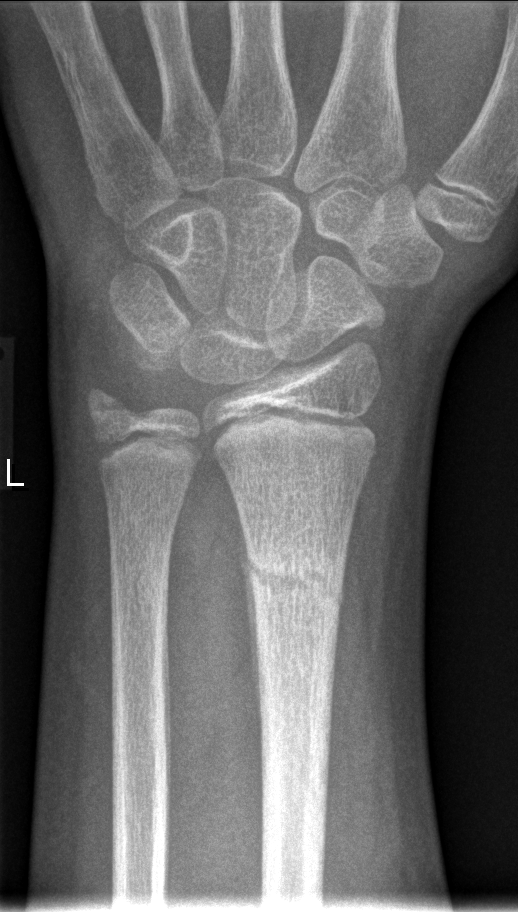

Left wrist plain film | PA view | pediatric patient (boy, age 11.1):
Periosteal new bone: 1 @ <242,536>-<260,716>
Bone fracture: 2 @ <240,535>-<350,621>, <73,377>-<138,430>
AO classification: 23r-M/3.1; 23u-E/7